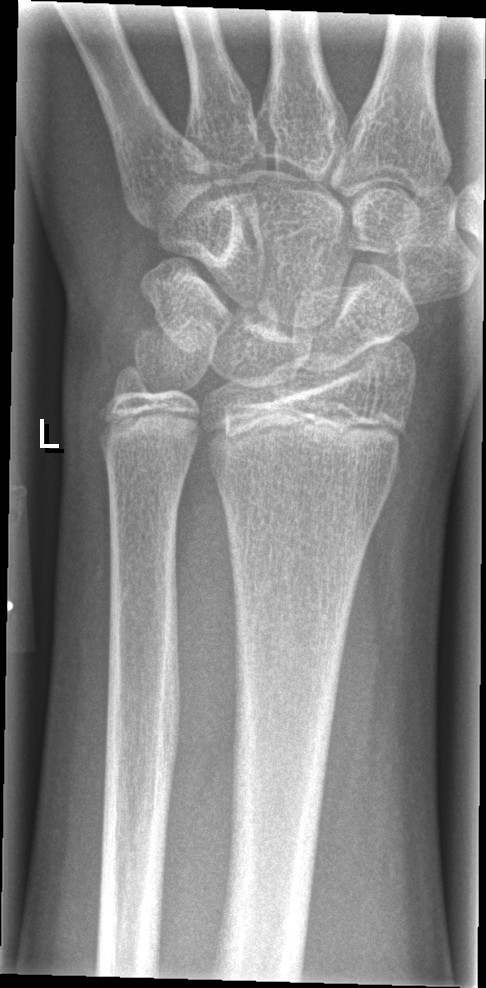

Lt plain radiograph of the wrist · frontal · pediatric patient (girl, age 12.3) · initial study
FINDINGS: No fracture annotation.